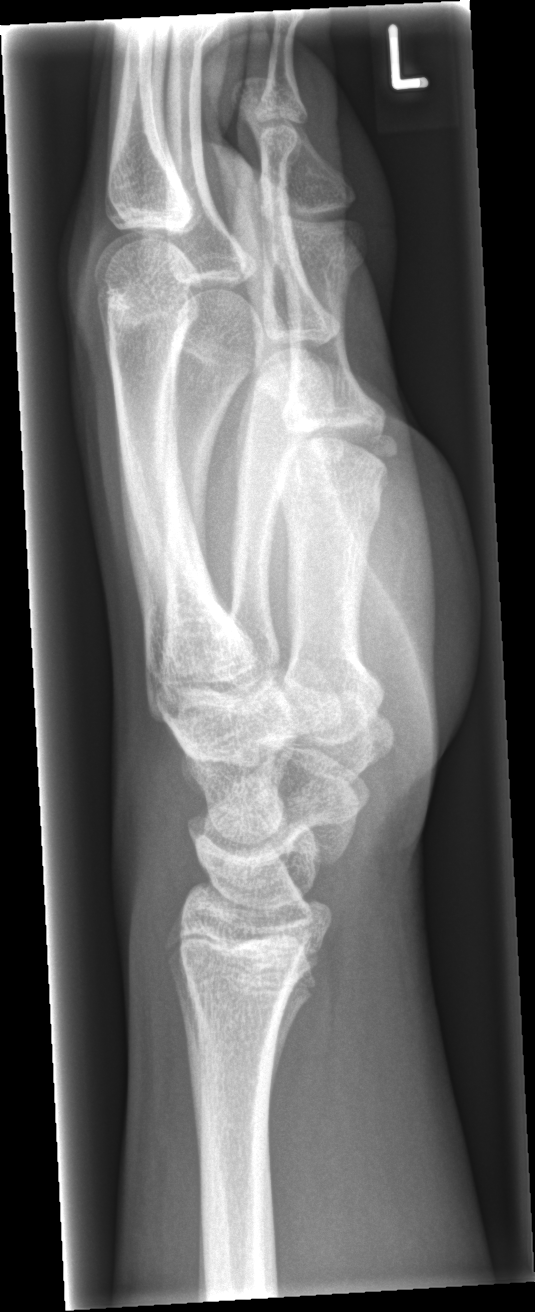 Left wrist plain radiograph of the wrist · lat projection · male, 16.8 yo:
Positive pronator fat-pad sign = 1 @ [x1=386, y1=21, x2=428, y2=89]
Fx = none labeled